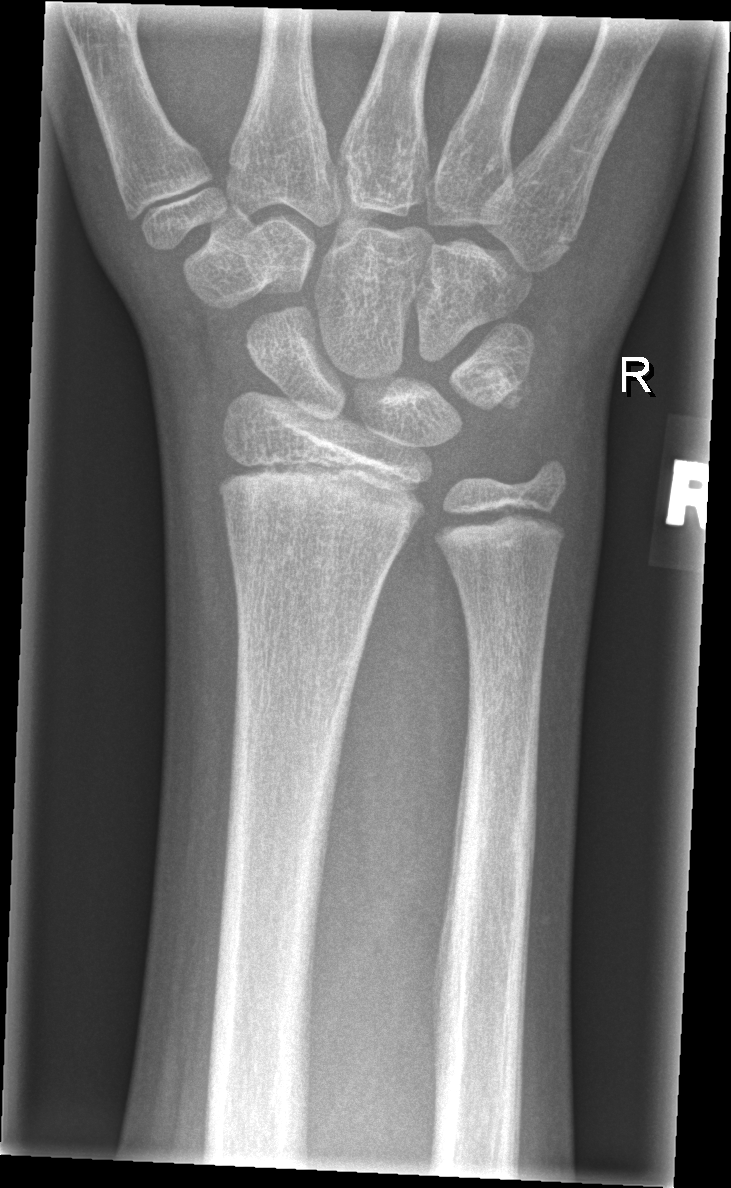
Rt plain radiograph of the wrist; posteroanterior view; image size 731x1188
Fracture: present but not clearly seen in this view.